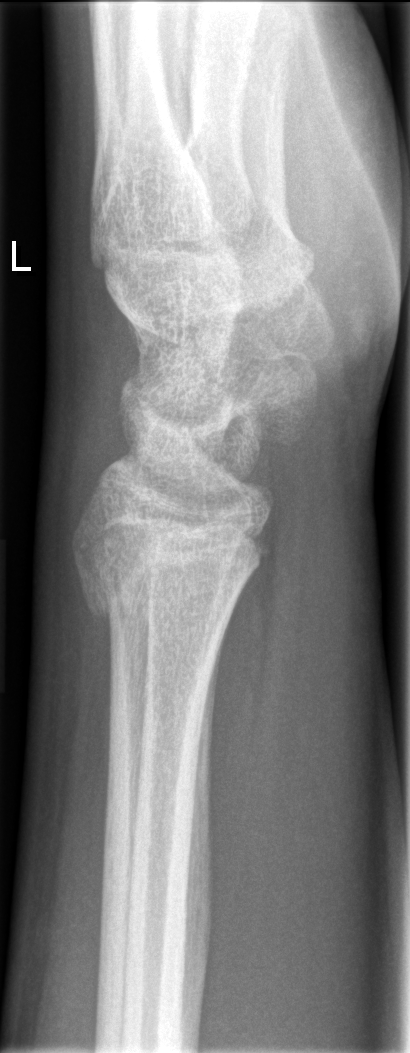
Left wrist XR · lat · follow-up
{
  "fracture": "1 @ <67,524>-<268,634>",
  "osteopenia": "present",
  "ao": "23r-M/3.1; 23u-E/7"
}